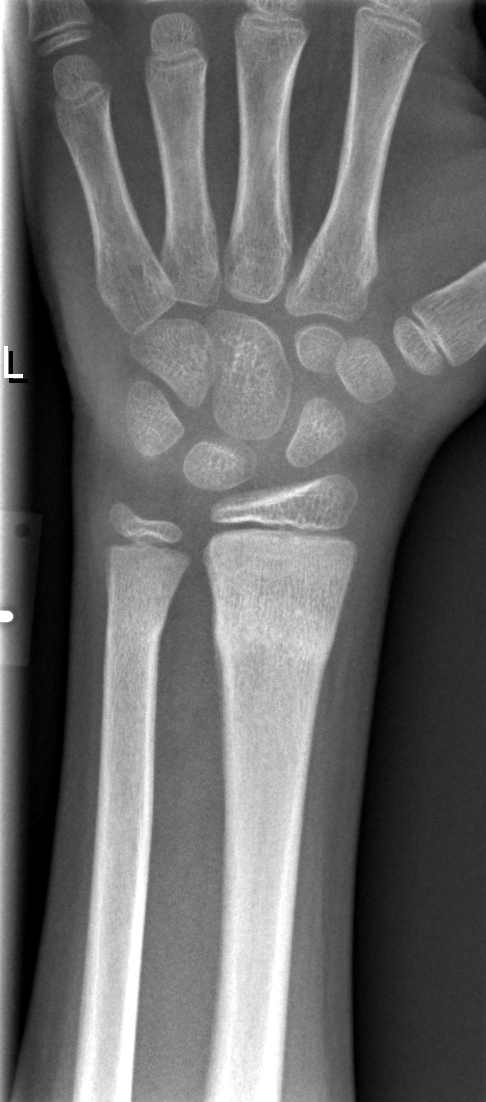
L wrist plain film, frontal view, 9.4y M, follow-up study, detector: Siemens
FINDINGS: Bone fractures — 208,592,340,675 | 101,605,170,653. Fracture classified AO/OTA 23-M/2.1.